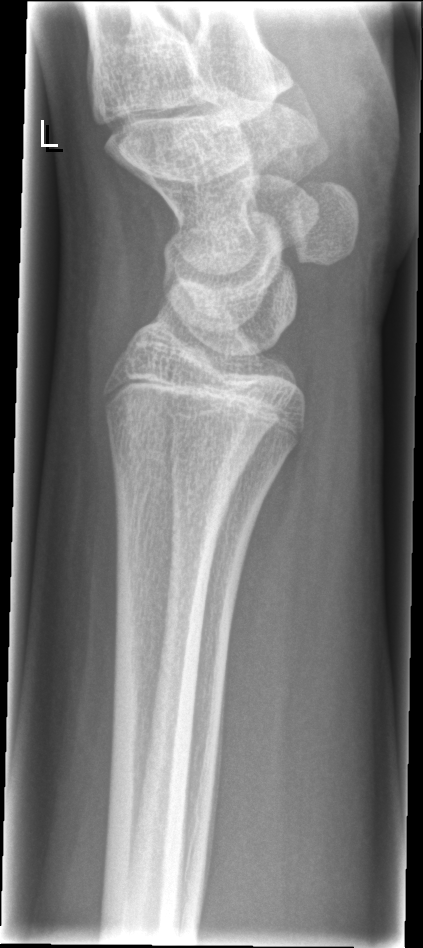 Lateral projection · Lt wrist XR · 15y F
No fracture annotation.